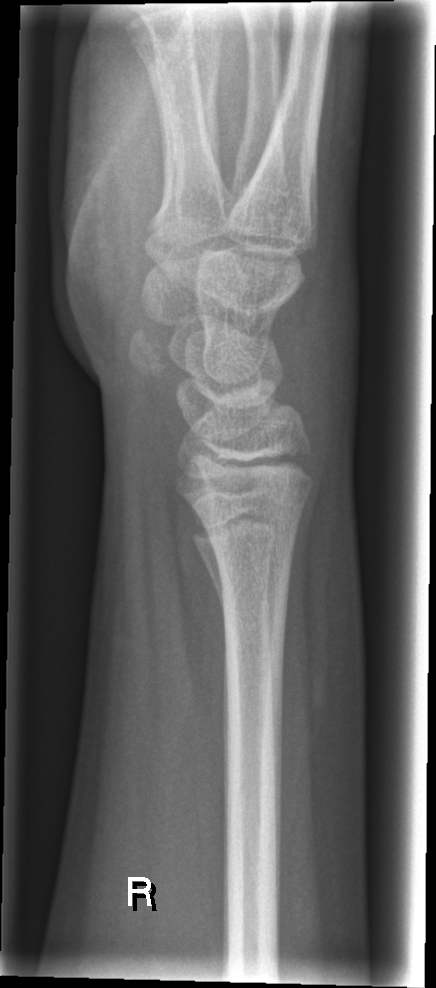 R pediatric wrist radiograph | lateral
Fracture: none labeled